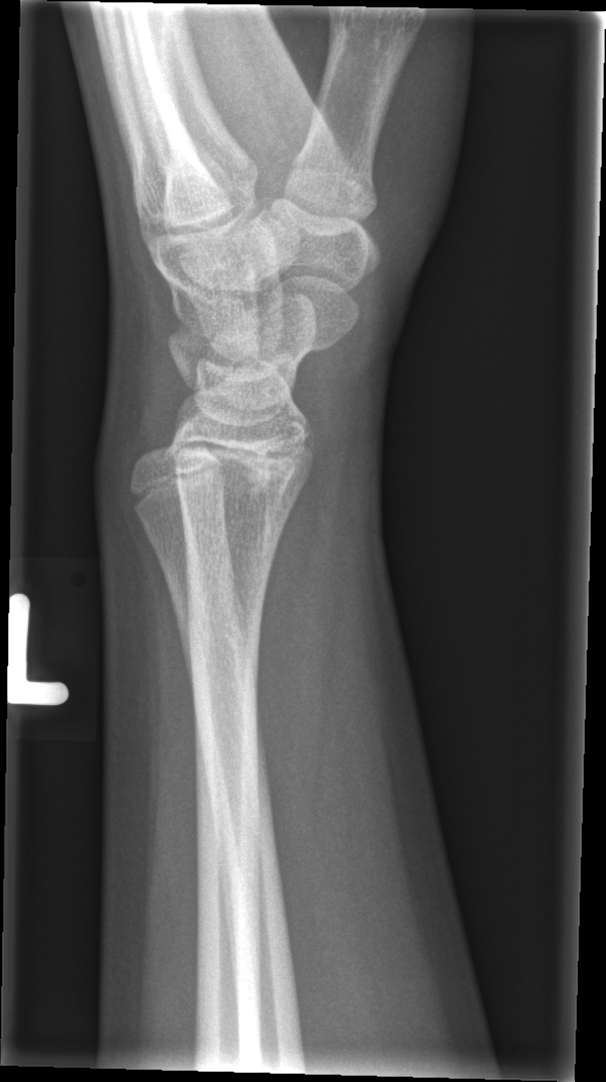
Lateral view, L wrist X-ray, 87.3 mm image width:
- Boxes as x1,y1,x2,y2 (top-left / bottom-right, pixel units).
- Fracture: none labeled.
- Osseous anomaly: bbox(102, 397, 239, 596).